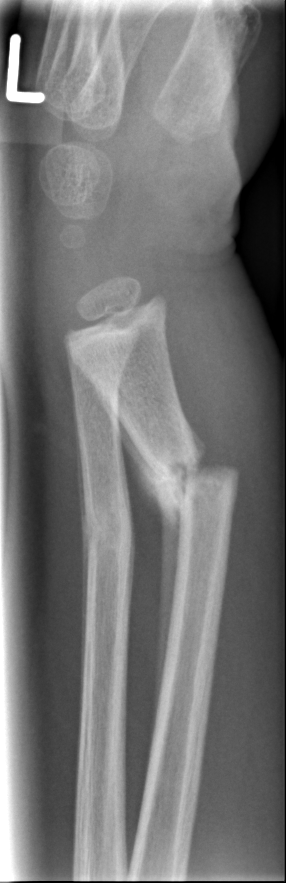
Lt wrist X-ray | lat view | boy, 4.5 yo | 41.2 mm image width | 286 x 883 px —
Bounding boxes in image-pixel xyxy.
Periosteal thickening identified at [114, 414, 185, 724]; [79, 544, 90, 745]; [77, 432, 87, 517].
Bone fracture: [148, 437, 242, 504]; [82, 500, 135, 550].
AO code 23r-M/3.1; 23u-M/2.1.